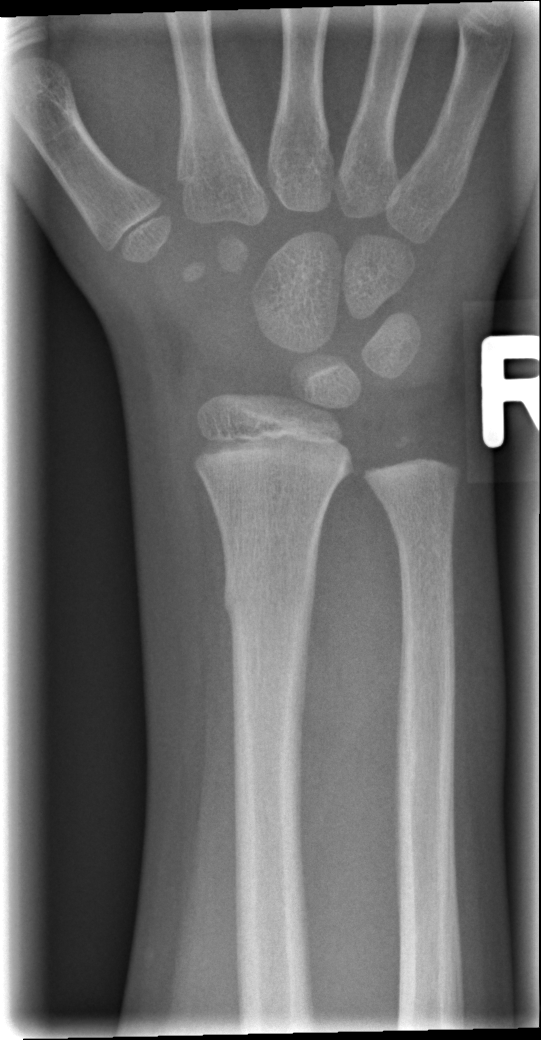

Frontal projection · Rt wrist radiograph · acquired on Siemens
bone fracture = 1 @ [x1=215, y1=556, x2=322, y2=635]
AO/OTA = 23r-M/2.1